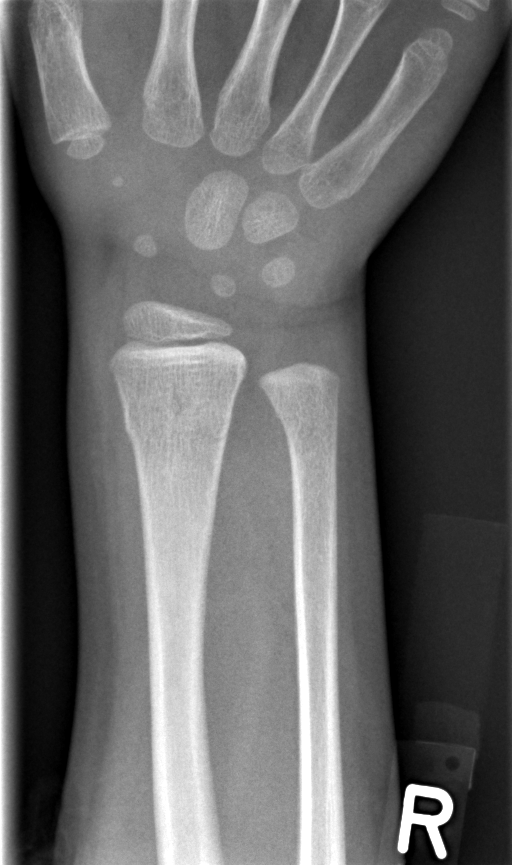
Rt wrist plain film, PA/AP view, 5.6-year-old girl —
• AO code 23-M/2.1.
• Fx — (left=122, top=403, right=234, bottom=450).